PA · Rt wrist radiograph · male, 12.8 yo · index exam · 538x882.

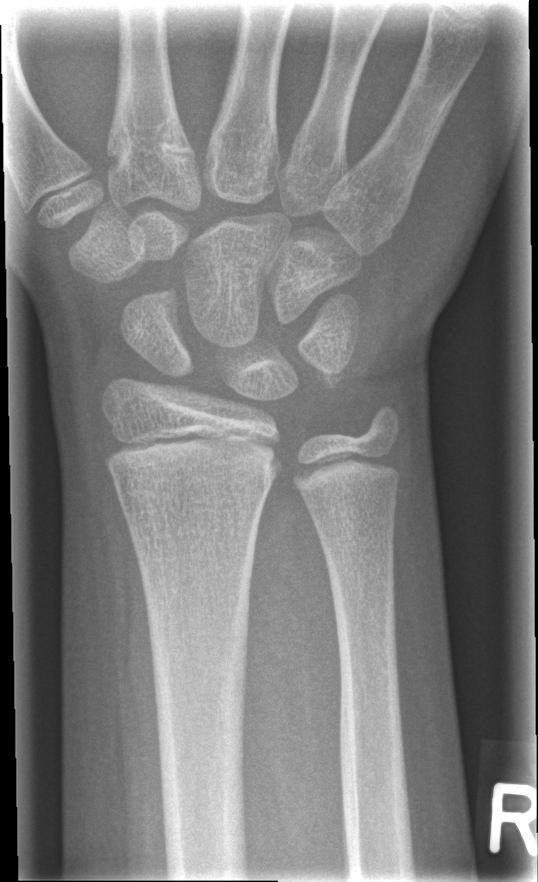 Fx present but not clearly seen in this view.